Posteroanterior projection, Lt wrist XR, pediatric patient (boy, age 8), cast present, detector: Siemens.

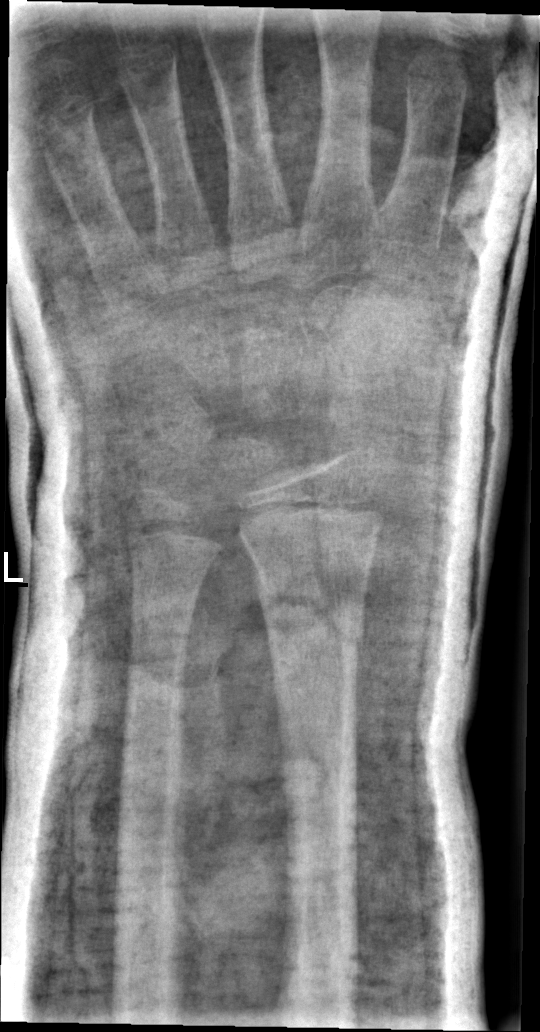

Q: Fracture present?
A: One bone fracture at [x1=252, y1=571, x2=366, y2=657]